Frontal; left wrist plain film; image size 600x786. 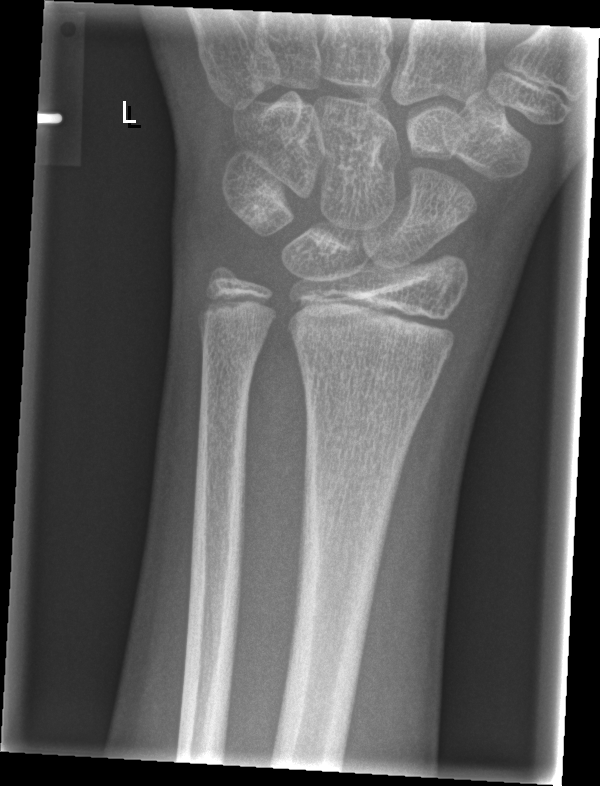 Findings: No fracture labeled.